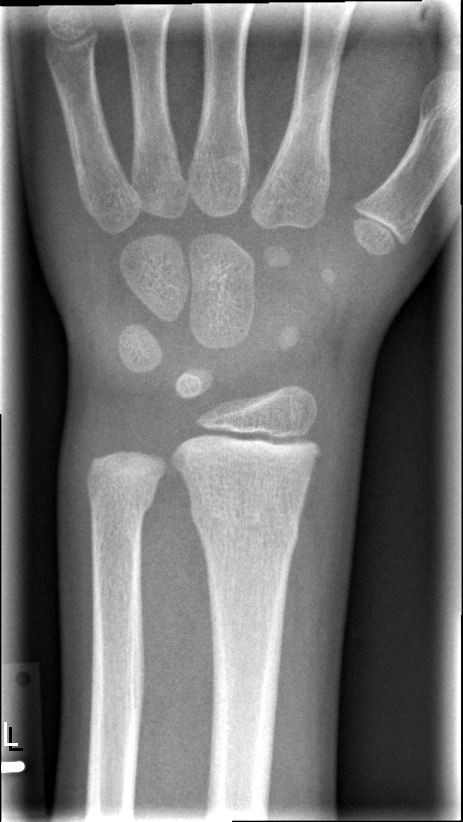
Frontal · L plain radiograph of the wrist · male, 7 yo · presentation radiograph —
Boxes as x1,y1,x2,y2 (top-left / bottom-right, pixel units). Fracture classified AO/OTA 23-M/2.1. Fx — [186, 485, 303, 557] [85, 481, 158, 529].